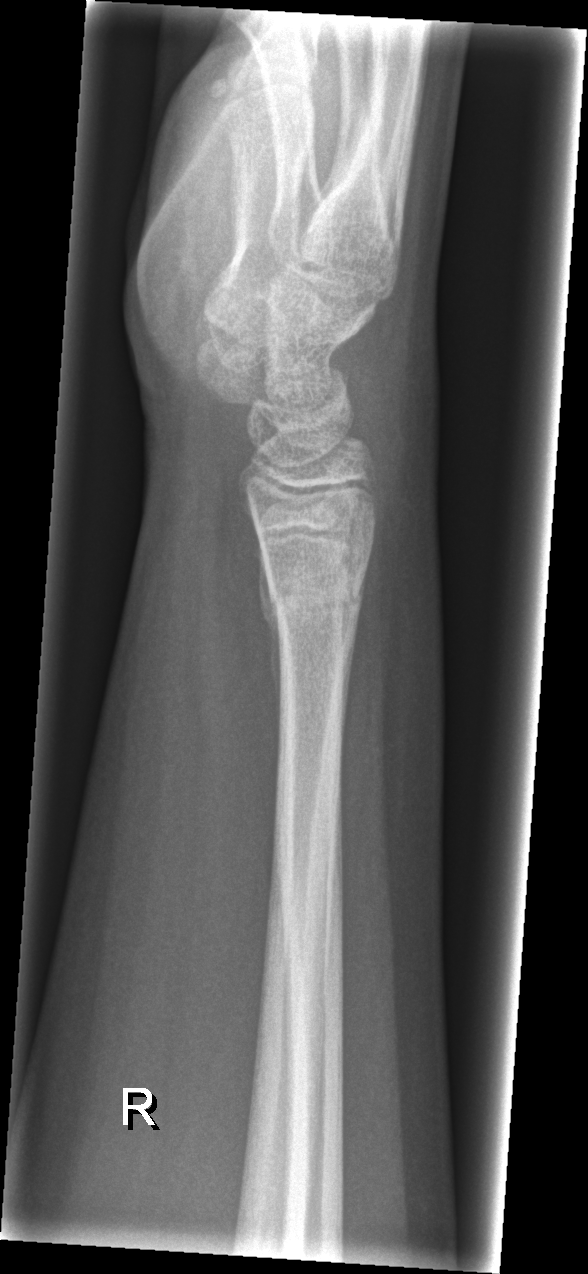
Right wrist radiograph; lateral view.
{
  "_coords": "pixel coordinates, top-left origin, xyxy",
  "osteopenia": "present",
  "fracture": "1 @ <258,551>-<368,645>",
  "ao": "23r-M/3.1; 23u-E/7",
  "periostealreaction": "<253,533>-<281,742>"
}